Right wrist XR; posteroanterior projection; image 84.0 mm wide.
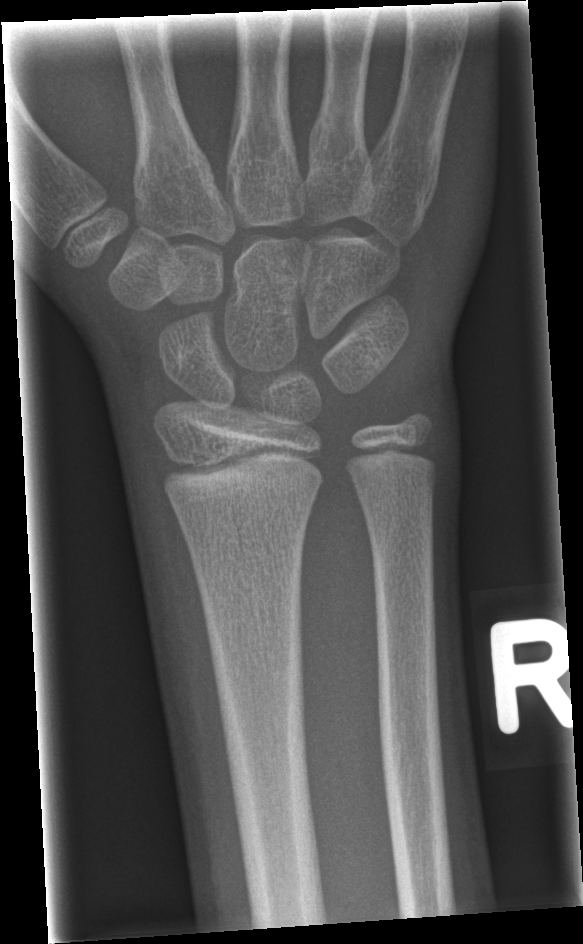

Findings: Fx: none.